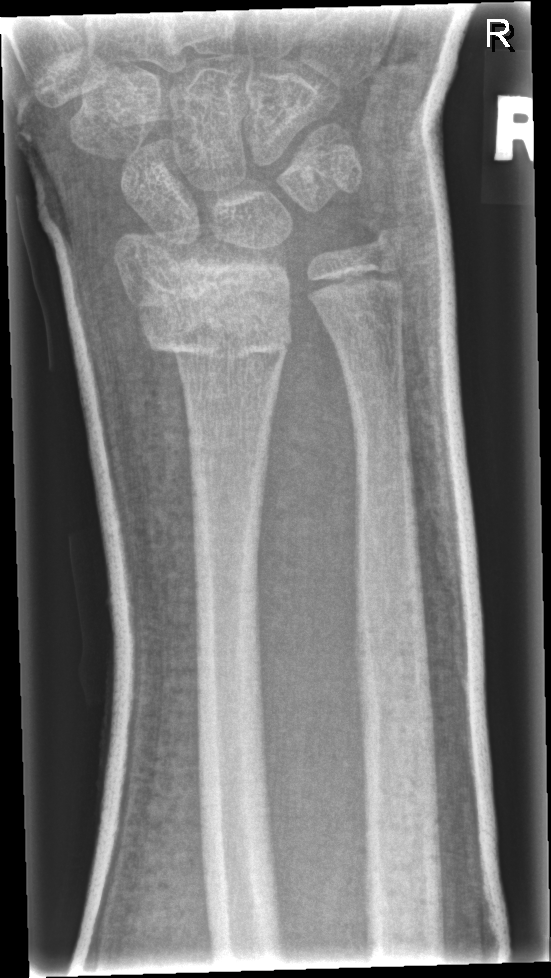
AP projection | right wrist radiograph | 9.8y F | subsequent exam | in cast —
# coordinates are [x1, y1, x2, y2] in image pixels
fracture: [x1=141, y1=316, x2=298, y2=380]; [x1=358, y1=212, x2=408, y2=267]